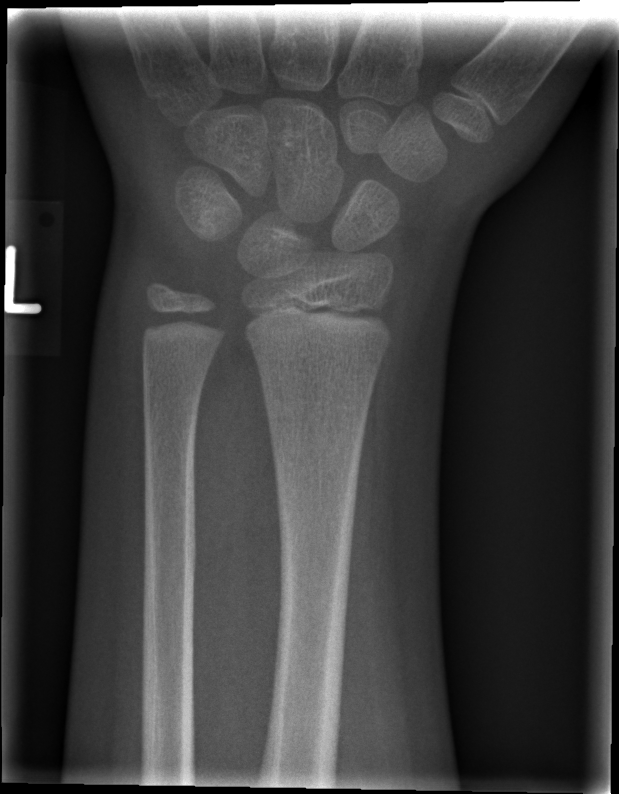
AP projection, left wrist plain film, female, 7.6 yo, image width 89.1 mm.
Q: Fracture present?
A: No Fx annotated